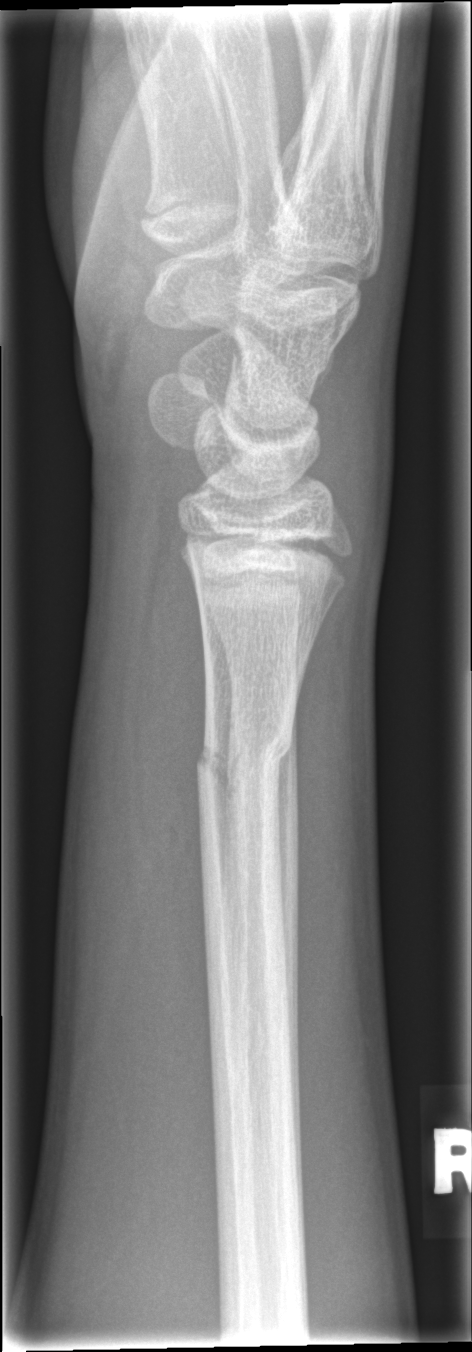
Lat projection | Rt wrist plain film | 472 by 1352 pixels —
Pronator quadratus fat-pad sign = 1 @ [x1=139, y1=543, x2=206, y2=970]
AO classification = 23r-M/3.1; 23u-E/7
Bone fracture = [x1=194, y1=720, x2=294, y2=793]